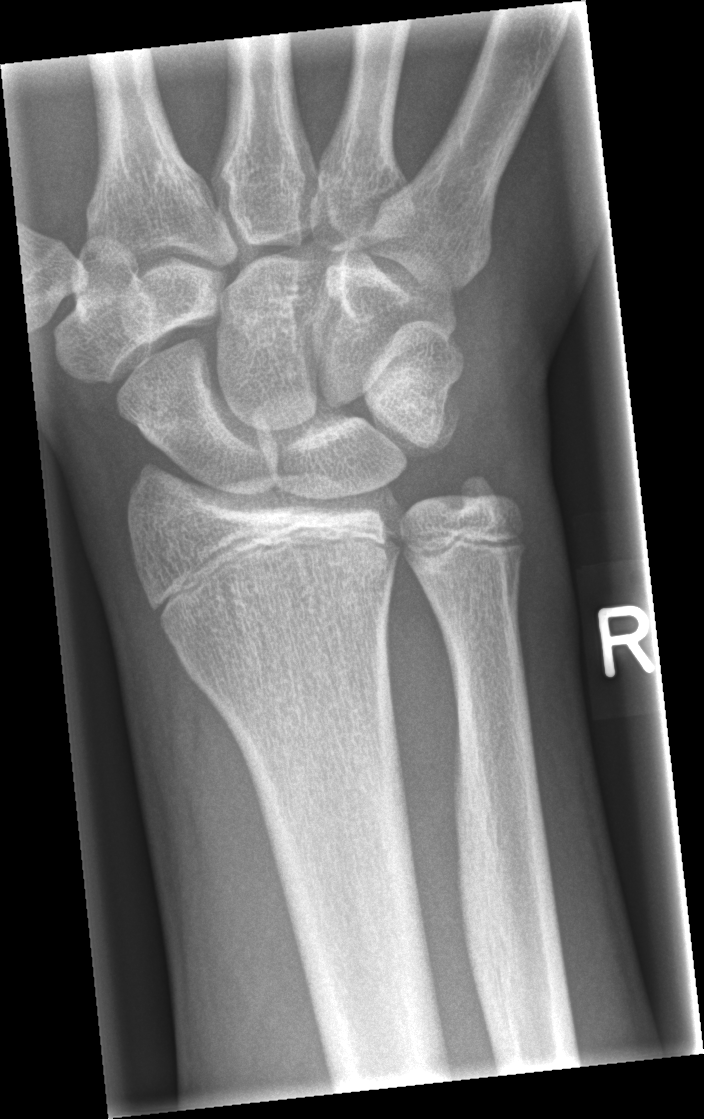
Posteroanterior projection, right wrist X-ray
Fx: none.